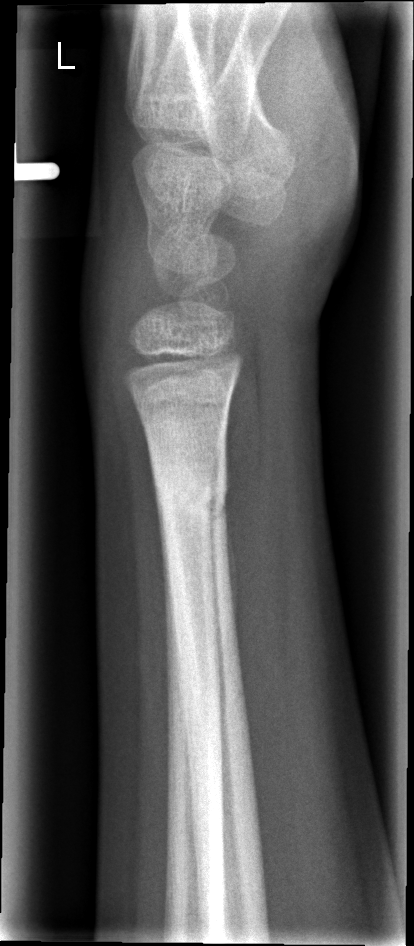 Lat view; L plain radiograph of the wrist; follow-up —
Fx: 1 @ 149,451,232,534
AO classification: 23r-M/3.1